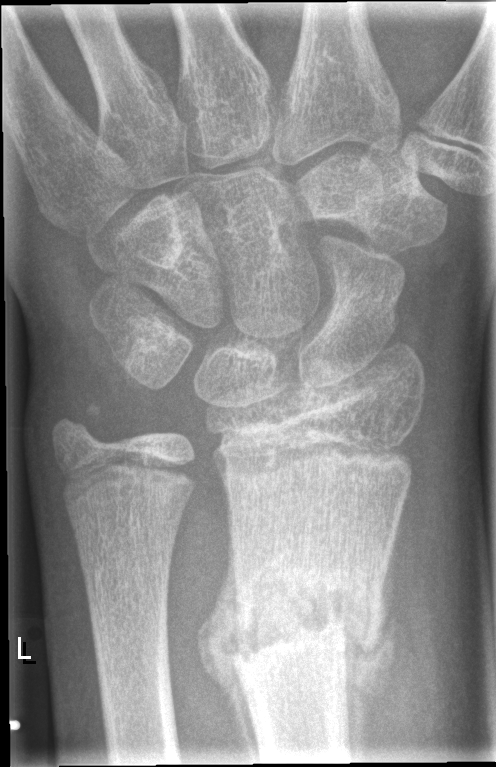
AP view | left wrist XR —
Decreased bone density (osteopenia). Periosteal reaction — (left=196, top=499, right=260, bottom=762), (left=341, top=542, right=403, bottom=760). Fracture classified AO/OTA 23r-M/3.1; 23u-E/7. Fractures — (left=224, top=556, right=388, bottom=670), (left=47, top=394, right=113, bottom=454).